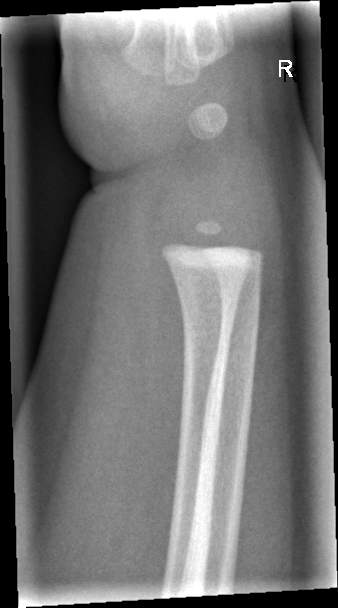 Right wrist plain film · lateral view · girl, 1.5 yo:
No Fx annotated.